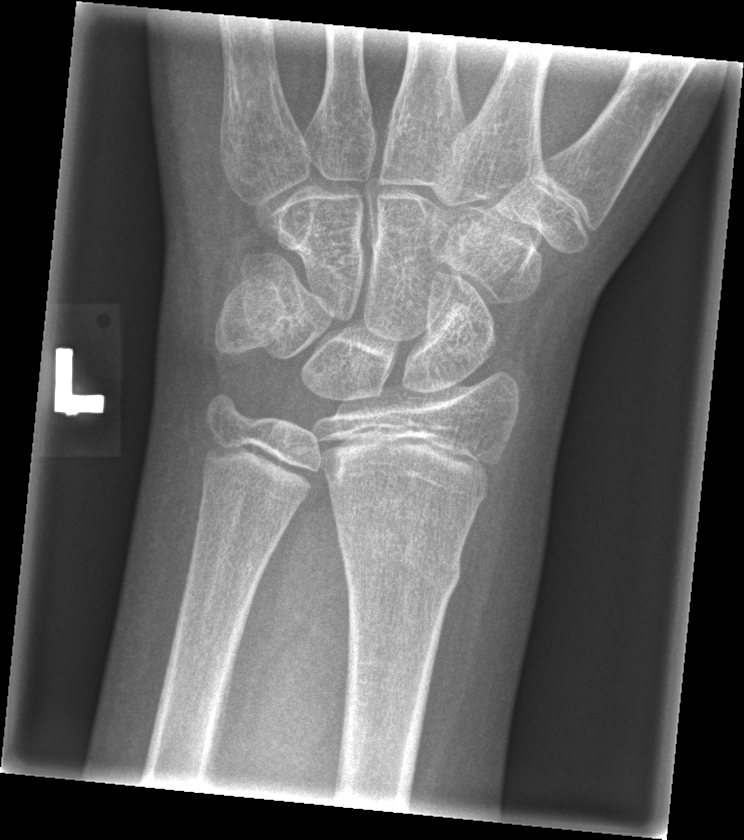
Posteroanterior, Lt wrist plain film, pediatric patient (boy, age 12), presentation radiograph, 744 by 840 pixels —
FINDINGS — Fracture classified AO/OTA 23r-M/2.1. Bone fracture identified at (337, 525, 467, 601).